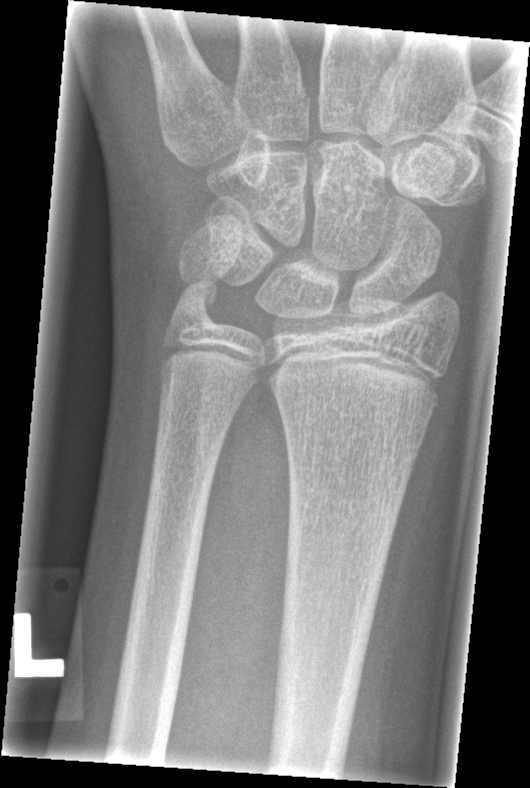

Lt wrist XR; AP projection; pediatric patient (girl, age 13.3); image width 76.3 mm:
bone fracture = 1 @ [170, 275, 227, 332]